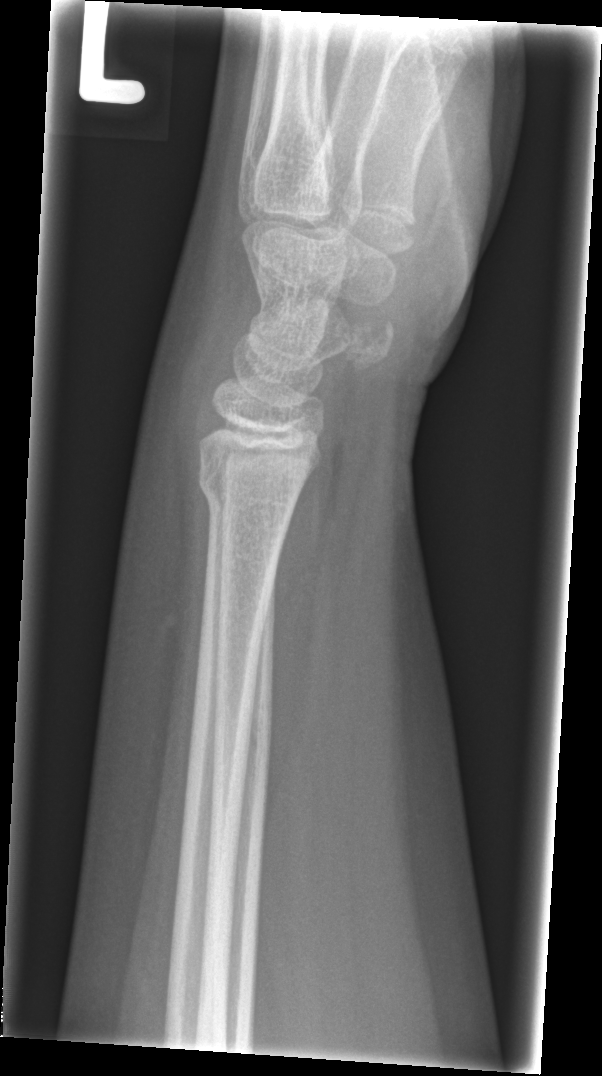

Lateral projection, left wrist XR, pediatric patient (girl, age 9.5)
Pixel coordinates, top-left origin, xyxy.
Fx: <195,458>-<309,517>.
Fracture classified AO/OTA 23r-M/2.1.